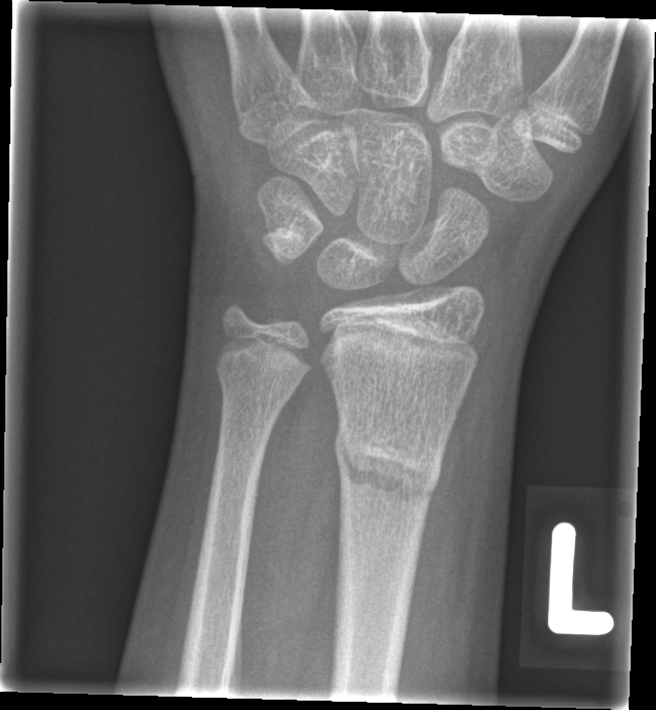
PA view · left wrist X-ray · 11.4y F · image 94.5 mm wide:
Q: Any fracture seen?
A: Bone fractures — 330,421,449,511 | 214,348,301,415